Left wrist X-ray | PA/AP view —
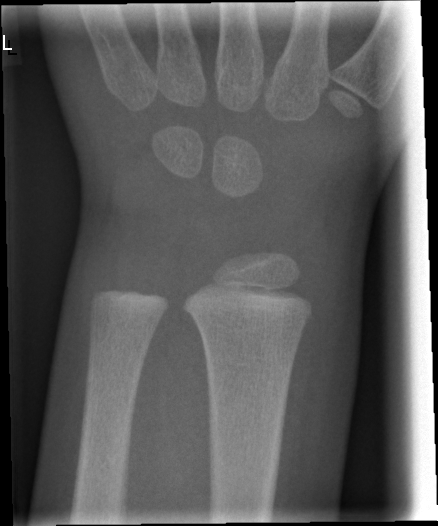

No fracture labeled.